Posteroanterior, Rt wrist radiograph, pediatric patient (girl, age 8.7), Siemens. 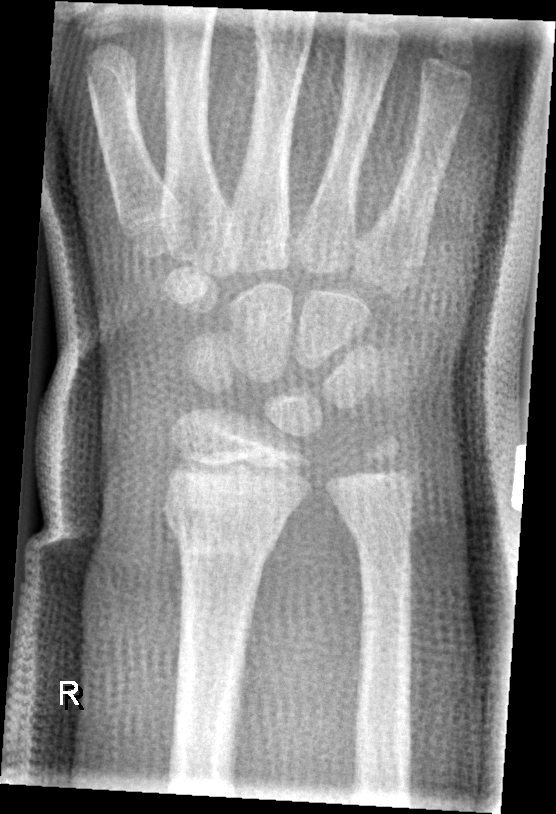
Fractures — (161, 481, 292, 558) (344, 495, 418, 560).